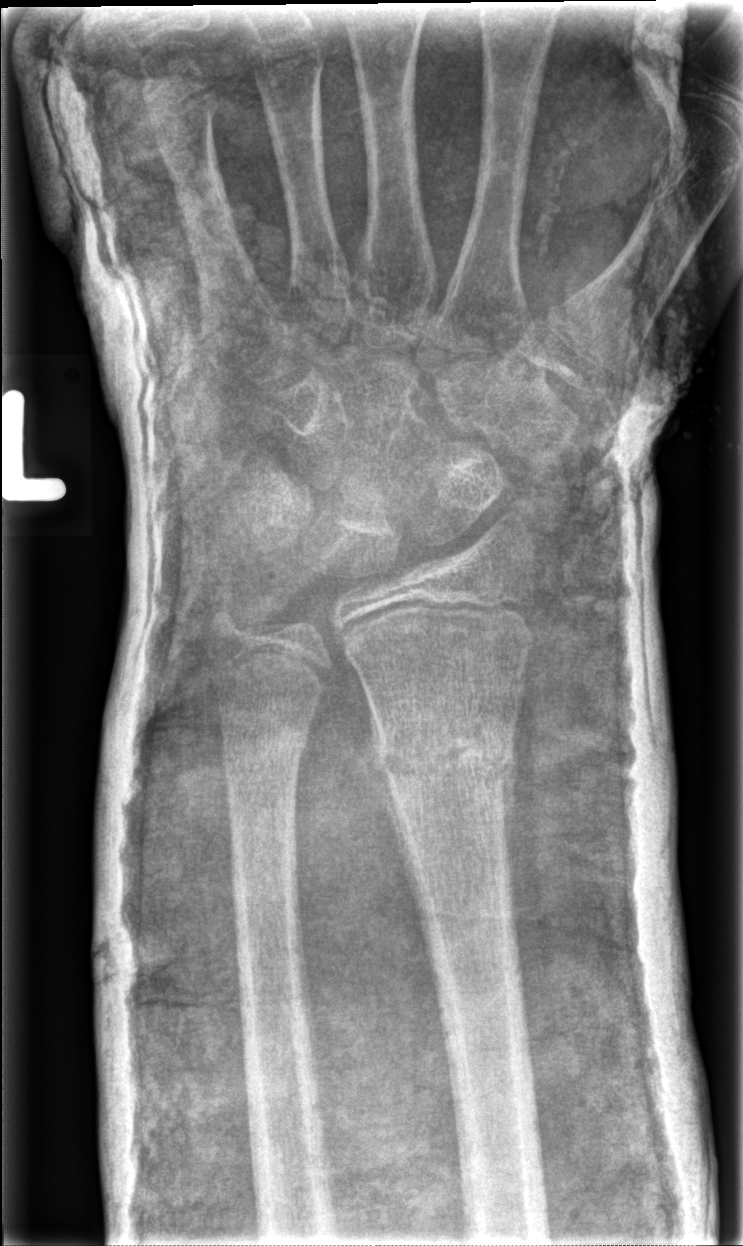
Posteroanterior projection · left wrist plain film · boy, 13.3 yo · follow-up · imaged through cast · image size 743x1246.
Fracture = (left=372, top=713, right=520, bottom=802), (left=214, top=716, right=314, bottom=774)